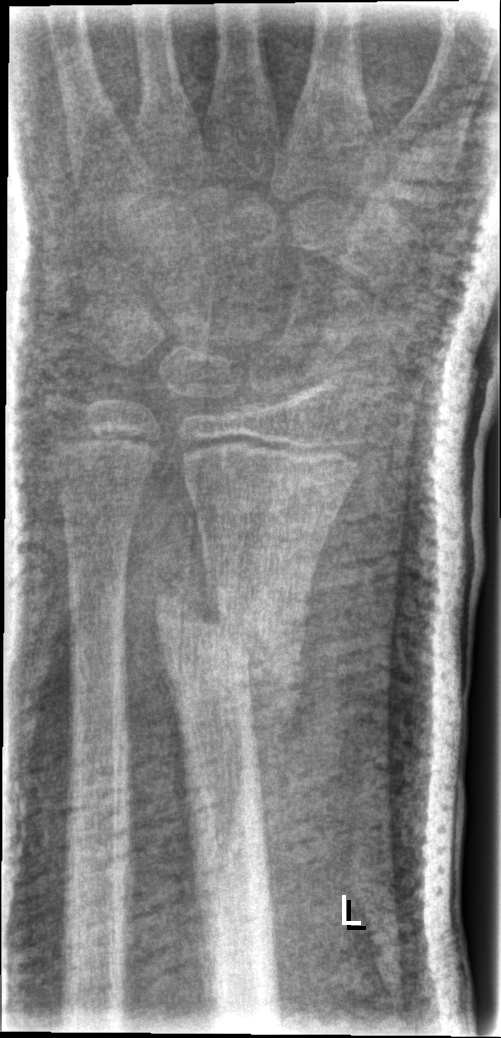
Lt wrist X-ray; posteroanterior view; boy, 12.5 yo; imaged through cast —
AO code = 23r-M/3.1; 23u-E/7
fracture = [150, 580, 306, 739]